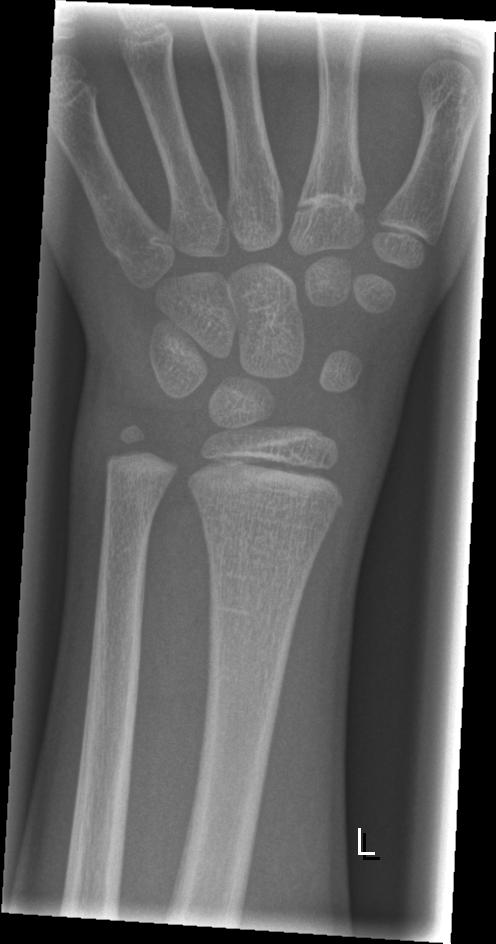

L pediatric wrist radiograph; AP view; 8.2-year-old female.
Findings: Fracture present, but no bounding box because it is not clearly seen in this view. AO code 23r-M/2.1.